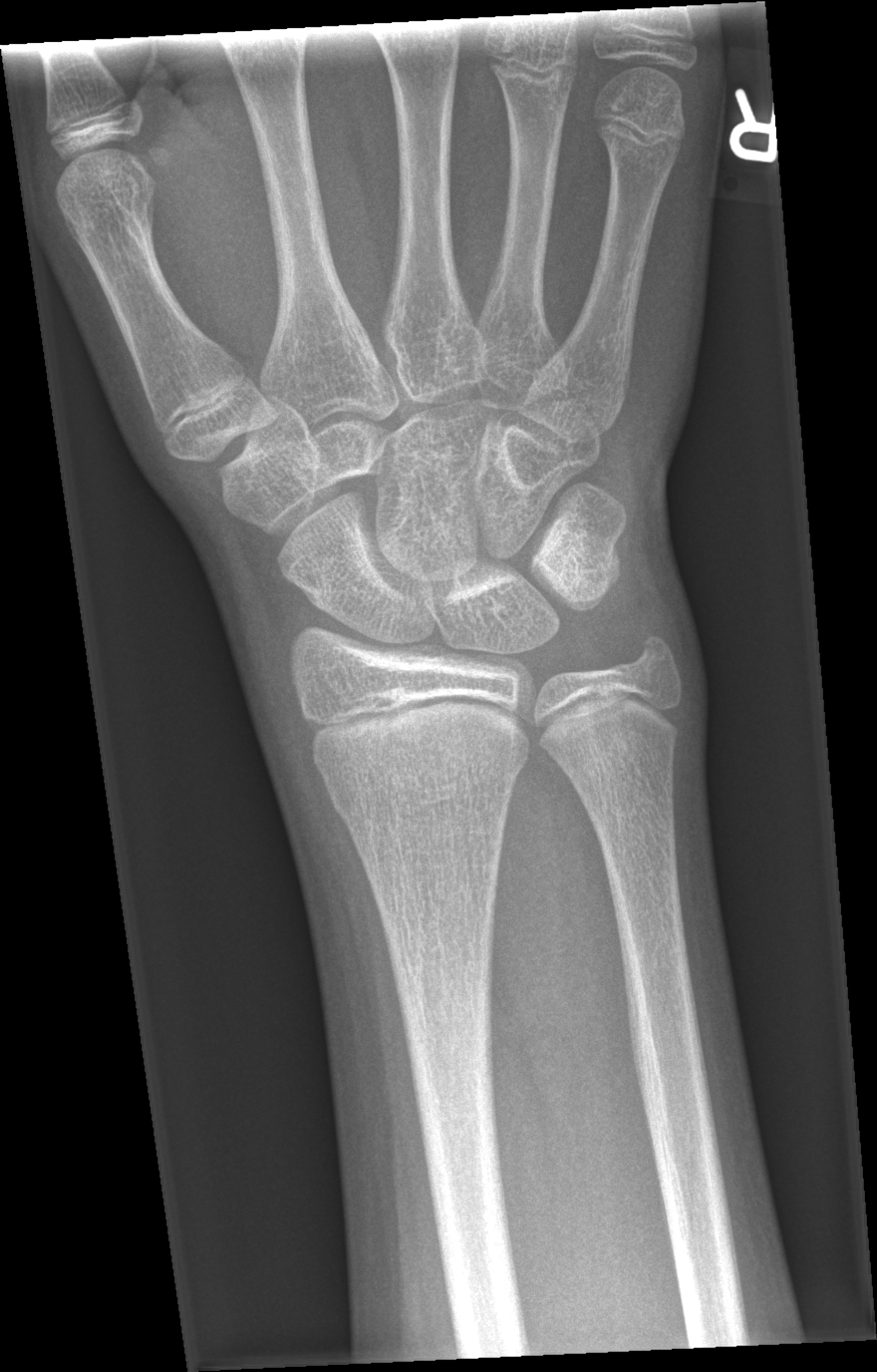
PA/AP · Rt plain radiograph of the wrist —
- Two fractures at [x1=315, y1=747, x2=524, y2=827] [x1=624, y1=620, x2=688, y2=687].